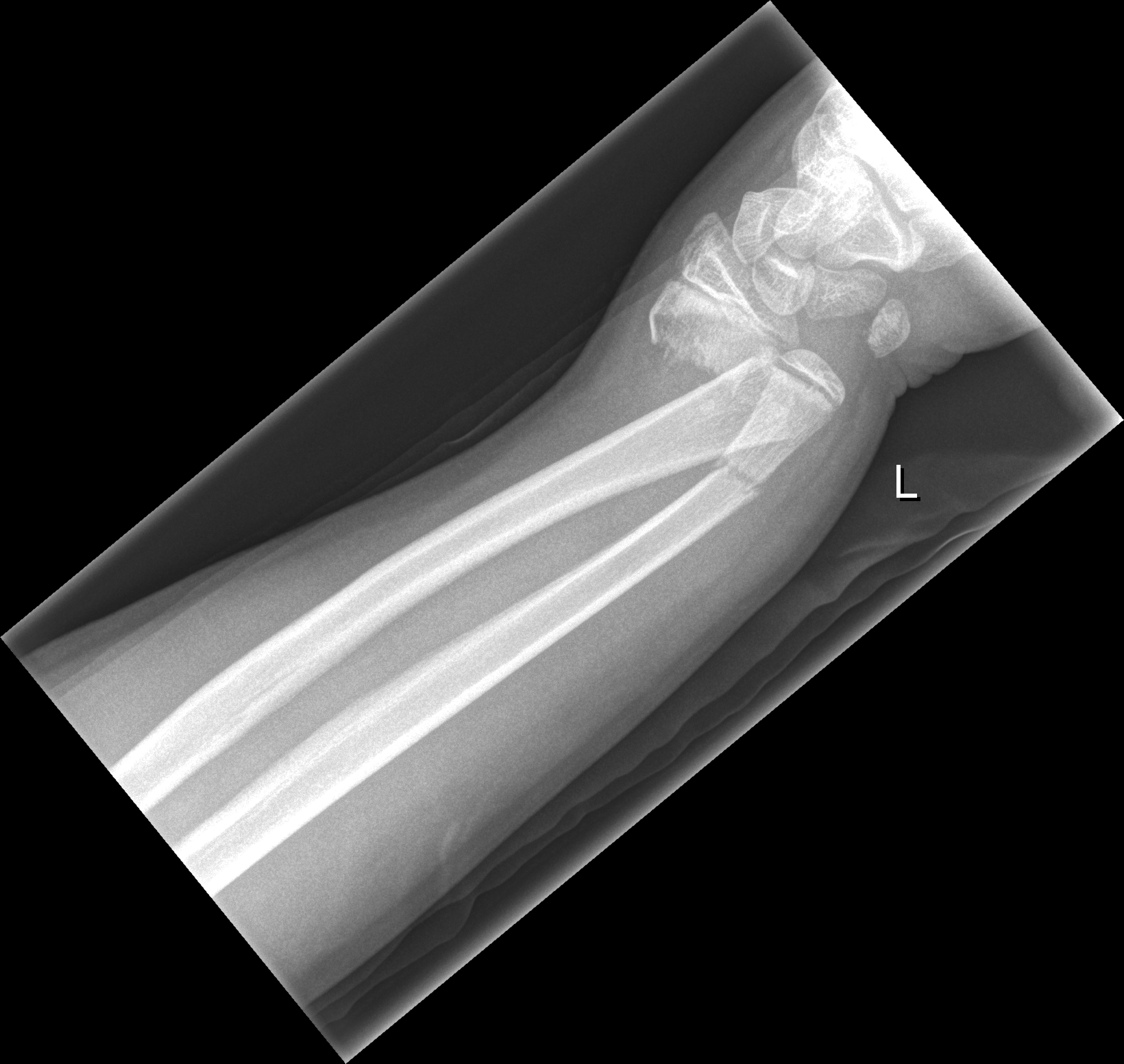 Lt wrist radiograph, posteroanterior view, pediatric patient (boy, age 13.8).
- Bone fracture: (646, 306, 801, 395); (700, 450, 770, 504).